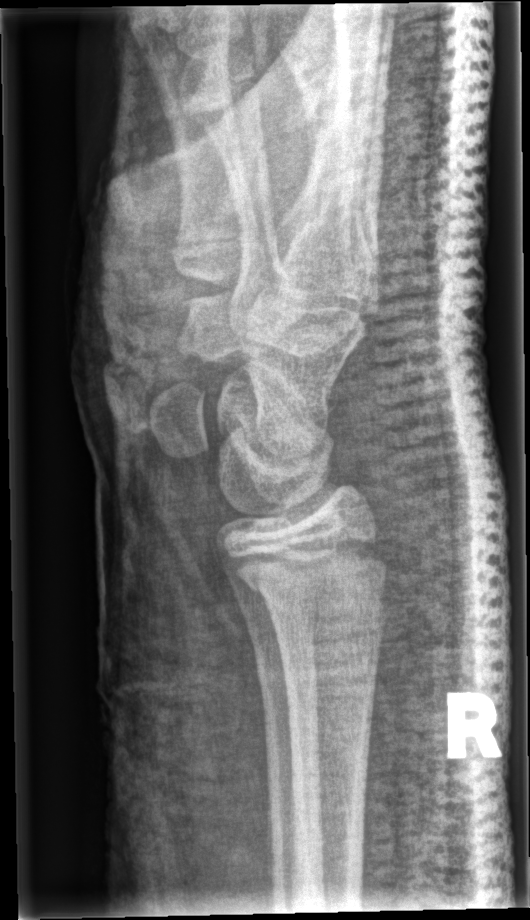

Lat view; right wrist radiograph; cast in situ:
* Fx — (227, 536, 393, 625); (253, 645, 322, 709).